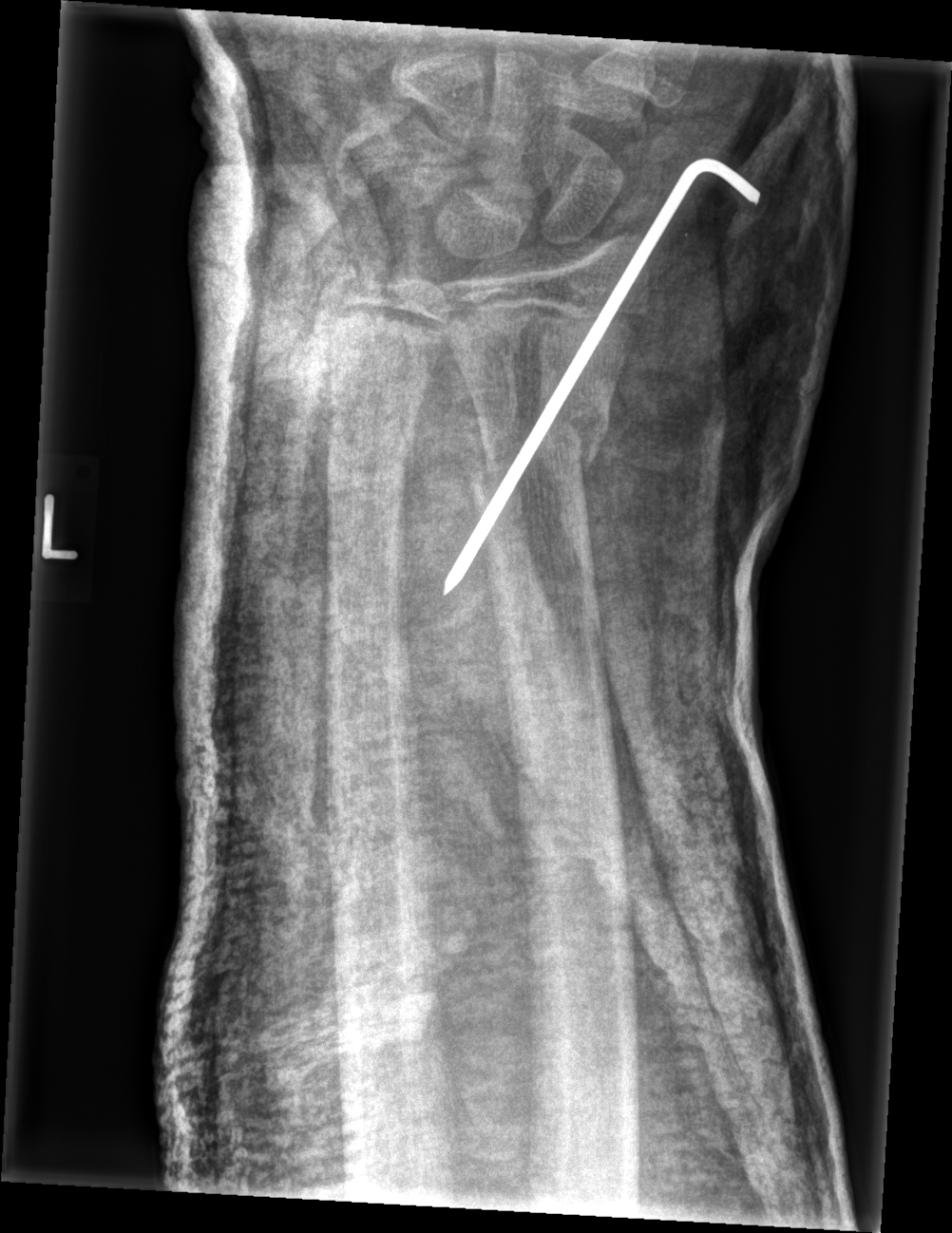 Left wrist plain film, PA view, boy, 13.1 yo, imaged through cast
(pixel coordinates, top-left origin, xyxy)
Fx = (left=467, top=394, right=617, bottom=505), (left=325, top=418, right=416, bottom=485)
Metal = (left=440, top=162, right=749, bottom=601)